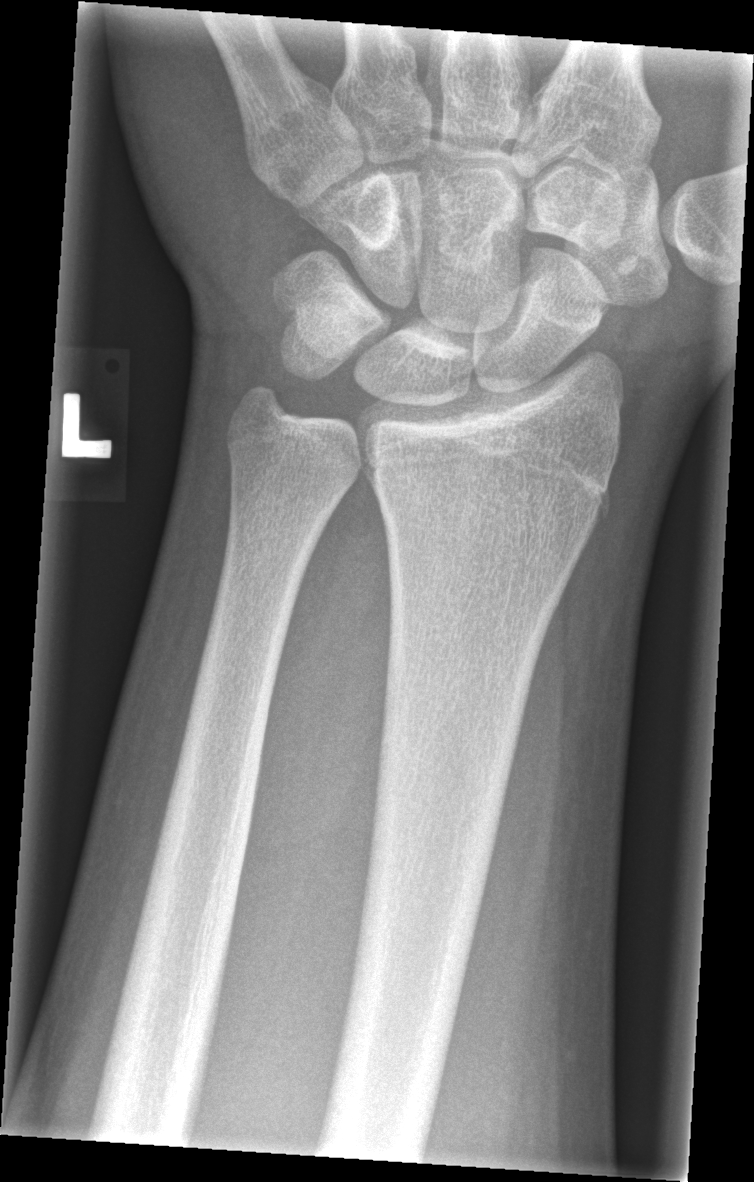
Left pediatric wrist radiograph · frontal · male, 15.5 yo · Siemens · 108.6 mm image width · 754 x 1182 px.
Fracture: none labeled